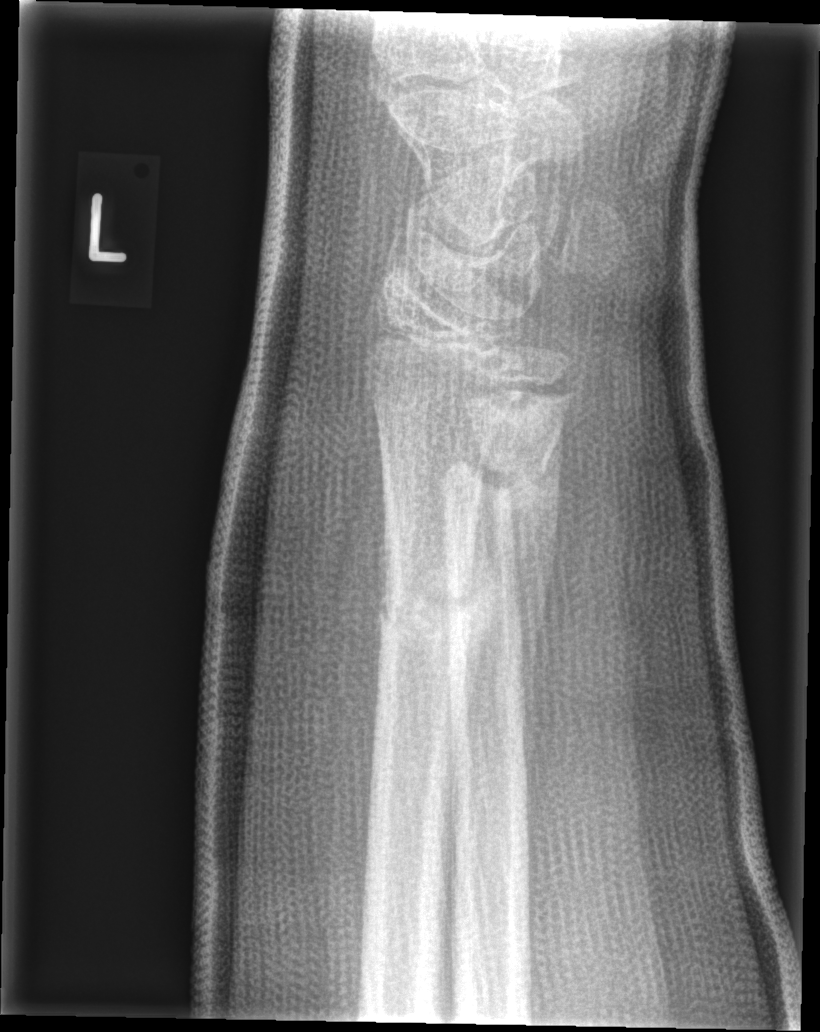
Left wrist radiograph; lateral view; pediatric patient (boy, age 11.4); acquired on Siemens
Pixel coordinates, top-left origin, xyxy. Fracture classified AO/OTA 22r-D/4.1; 23u-M/3.1. Two periosteal reaction at 508,421,563,729
  445,487,496,751. Two fractures at 432,432,560,516
  371,555,480,647.